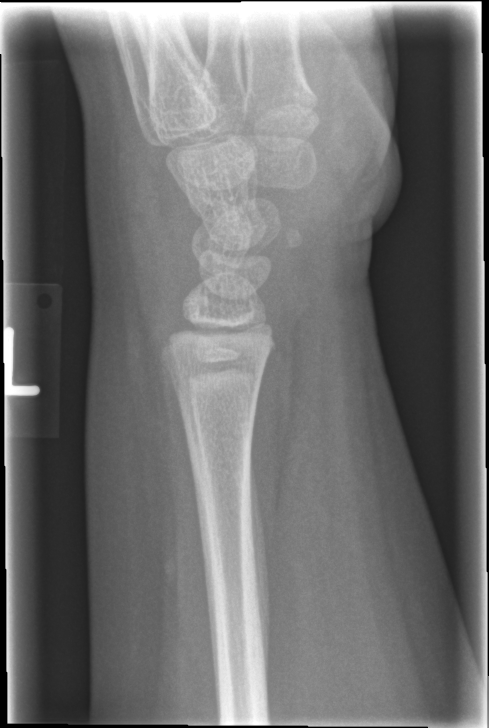 Lat view; left wrist XR; 6.7y F:
Q: Is there a fracture?
A: No fracture labeled